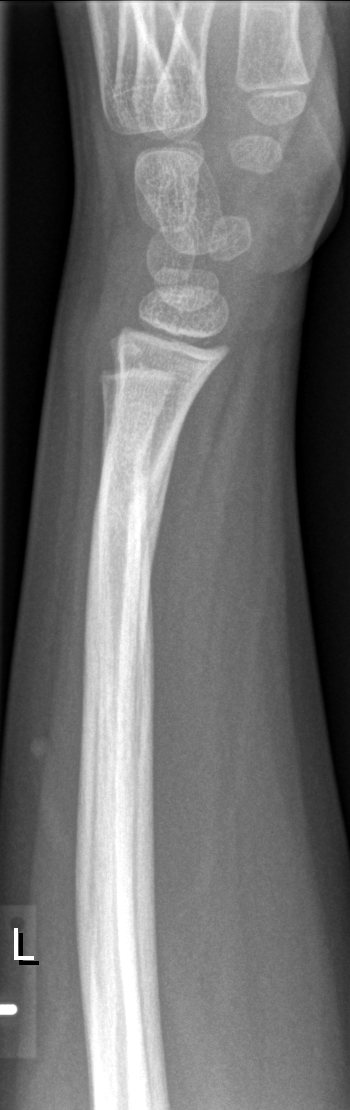
Lateral · left wrist pediatric wrist radiograph · 350 x 1110 px.
{
  "_coords": "bounding boxes in image-pixel xyxy",
  "fracture": "(89, 437, 174, 544)"
}